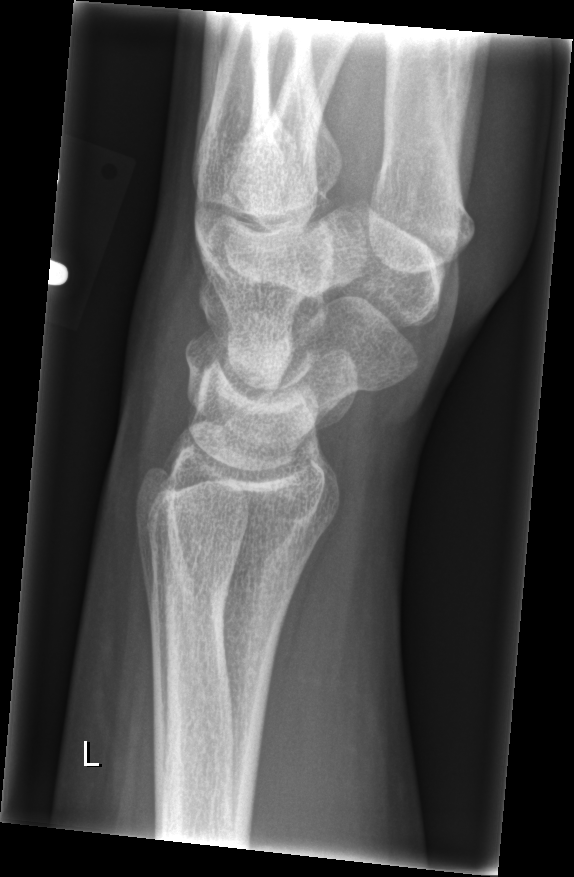
Lateral projection, left wrist XR, 82.7 mm image width, 574 x 877 px:
Findings: No fracture annotation.